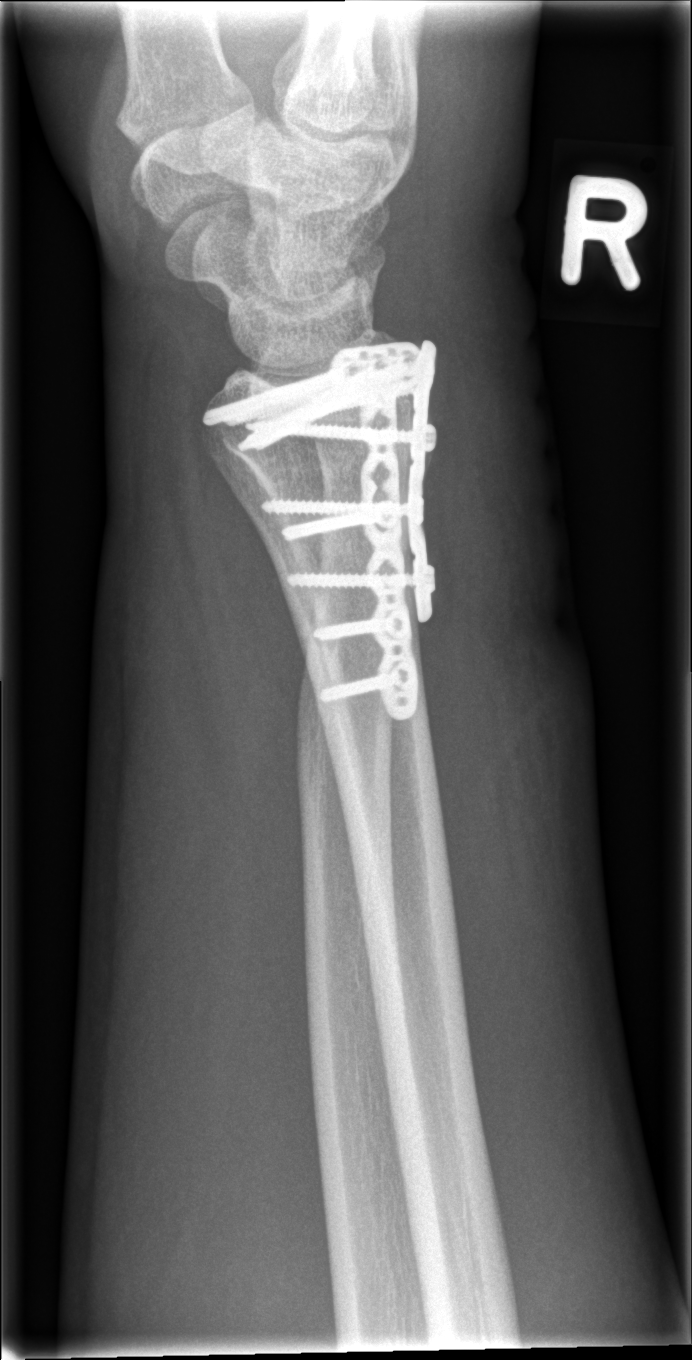 Lateral view · right pediatric wrist radiograph · male, 15.7 yo · subsequent exam:
Coordinates are [x1, y1, x2, y2] in image pixels.
Fracture present, though not clearly seen in this view.
One metallic hardware at 195,338,443,728.